Oblique view; R wrist radiograph; girl, 1.1 yo; image width 52.0 mm — 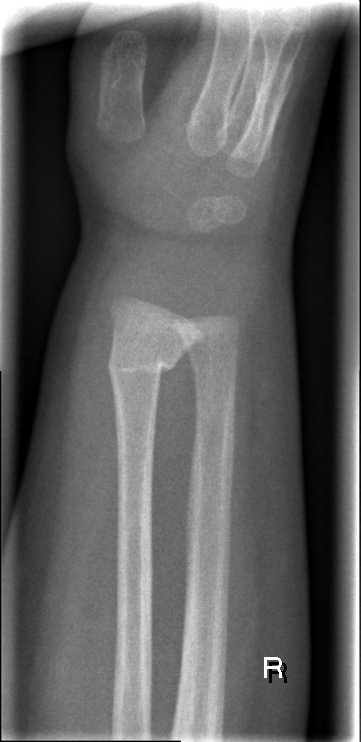

Fracture classified AO/OTA 23r-M/2.1. Fx: 103 343 185 390.